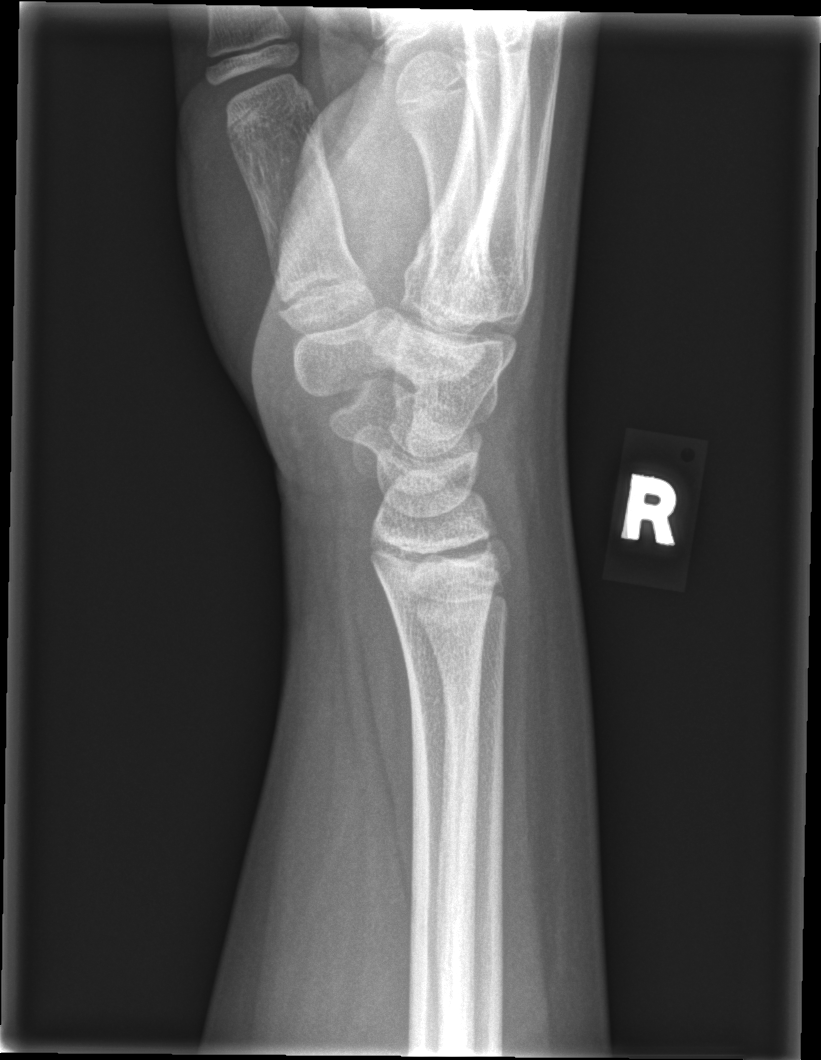

Lateral, Rt wrist XR, detector: Siemens, 821 x 1060 px
* No fracture labeled.